Left wrist plain film, lateral projection, female, 11.6 yo, Siemens. 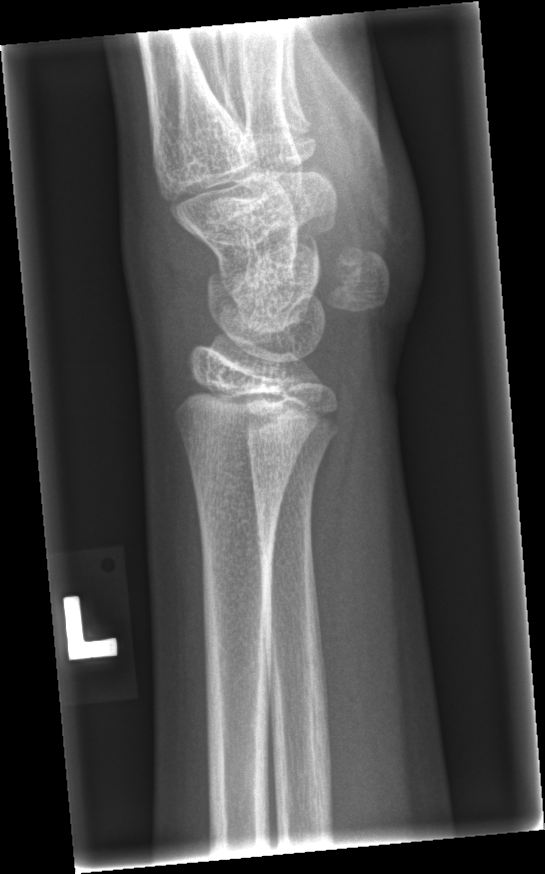

FINDINGS: No fracture bounding box.